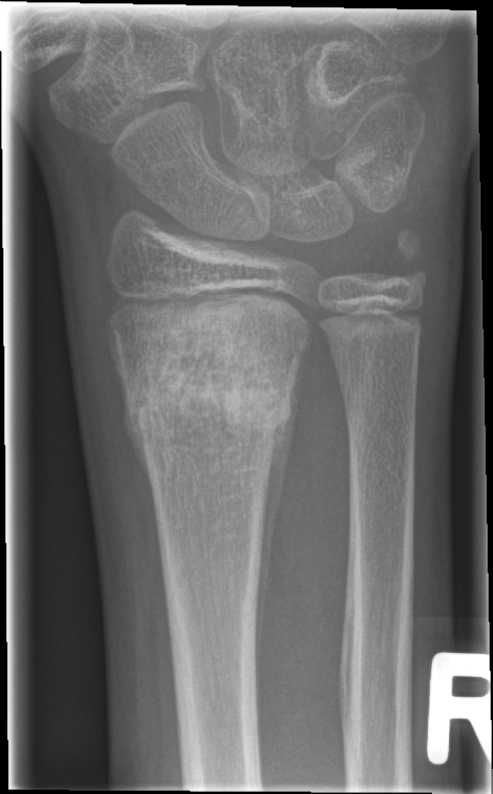
Right wrist plain film · AP · age 14.7 y, boy.
Q: Any fracture seen?
A: Bone fracture identified at 116 334 296 445 | 379 223 432 294
Q: Any periosteal thickening?
A: Periosteal reaction: 249 344 304 694; 106 322 154 489
Q: What is the AO/OTA classification?
A: Fracture classified AO/OTA 23r-M/3.1; 23u-E/7
Q: Bone density?
A: Osteopenia